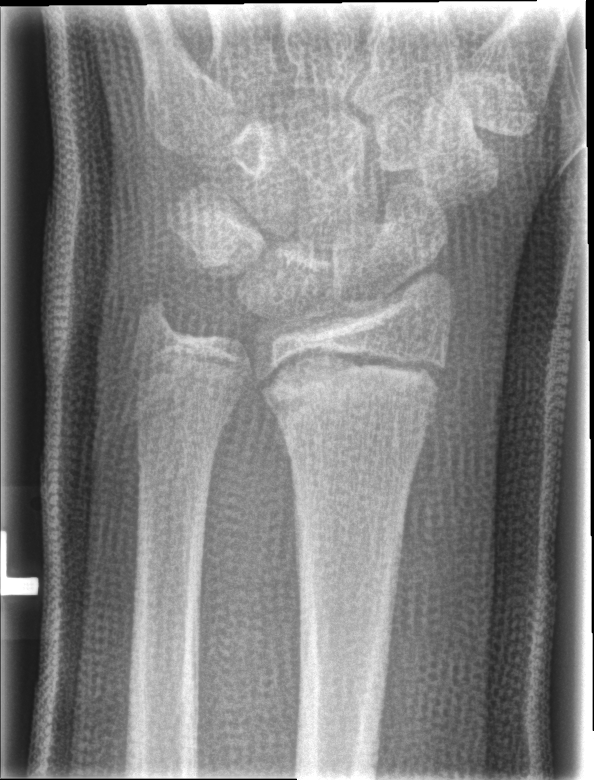
AP view · Lt wrist radiograph
(bounding boxes in image-pixel xyxy)
Q: Is there a fracture?
A: Bone fractures — (left=247, top=353, right=447, bottom=443); (left=131, top=295, right=185, bottom=346)